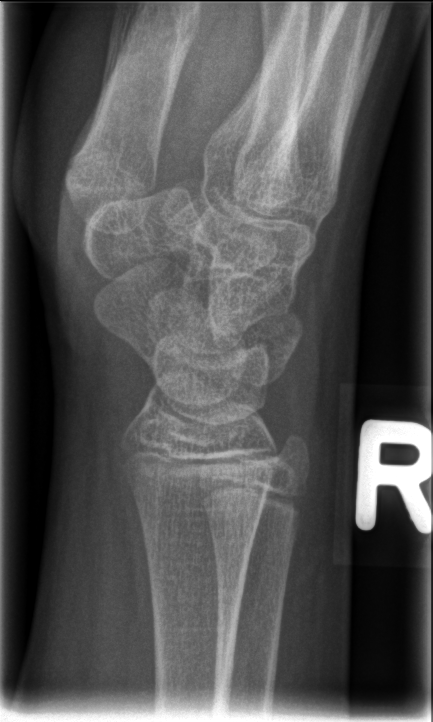
Right pediatric wrist radiograph; lat view; acquired on Siemens; 433 by 722 pixels —
Bone fracture = none labeled